Right wrist plain radiograph of the wrist; AP view —
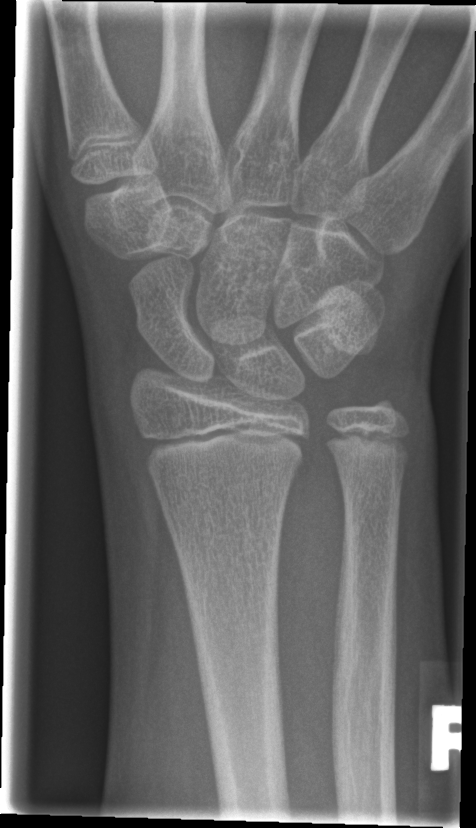 Fx: none labeled